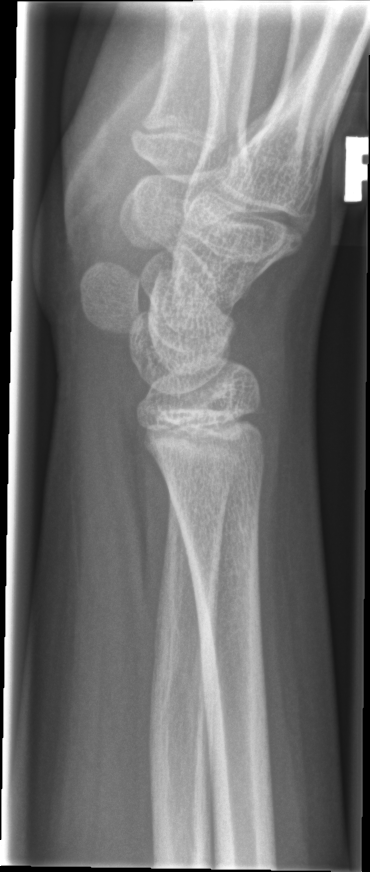
Right wrist plain film; lat projection
fracture = none labeled